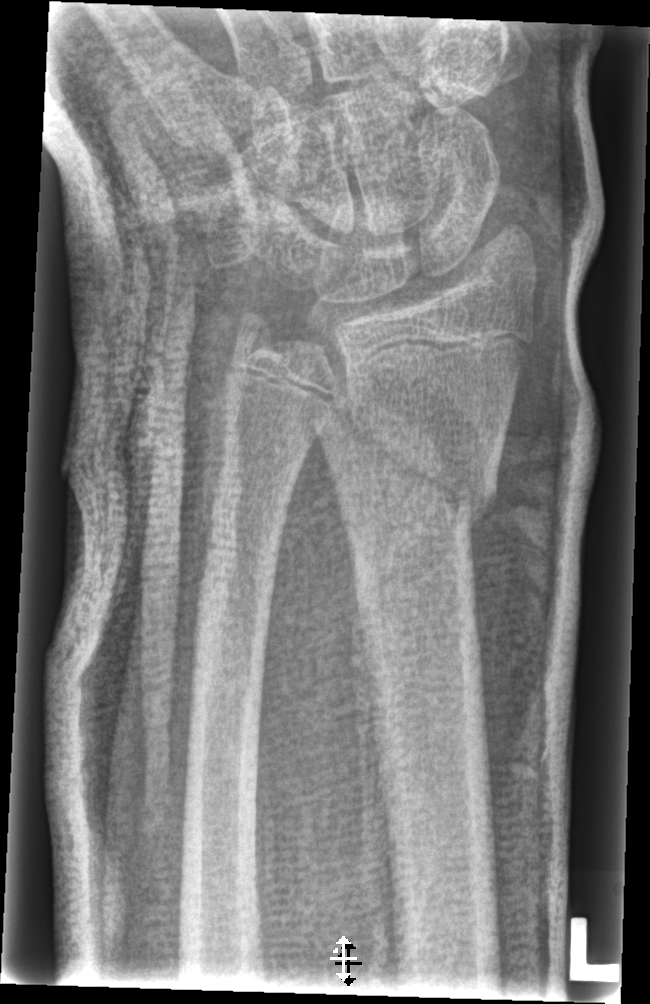
Frontal view · L wrist XR.
(bounding boxes in image-pixel xyxy)
Fx: [312, 392, 503, 535]